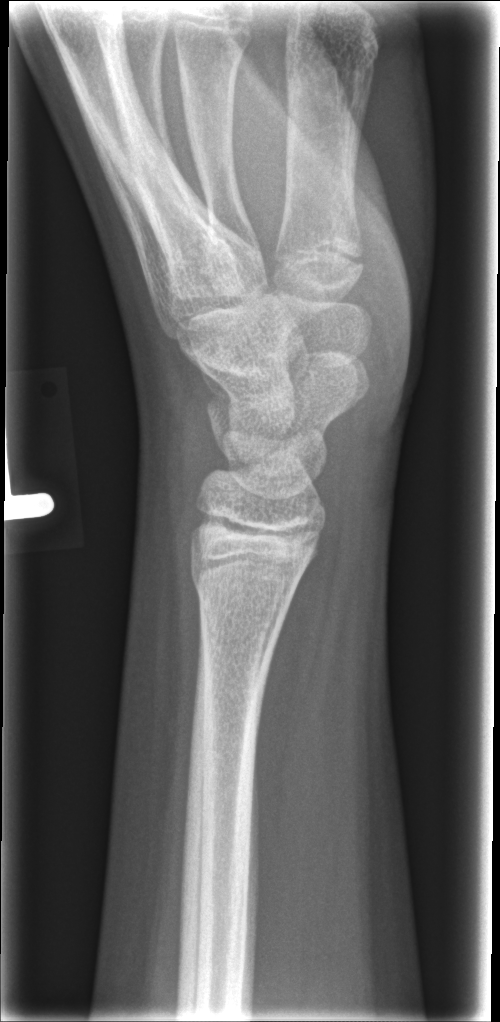
Left plain radiograph of the wrist | lateral | pediatric patient (girl, age 12.3) —
- Bone fracture — [x1=188, y1=558, x2=304, y2=614].
- Fracture classified AO/OTA 23r-M/2.1.